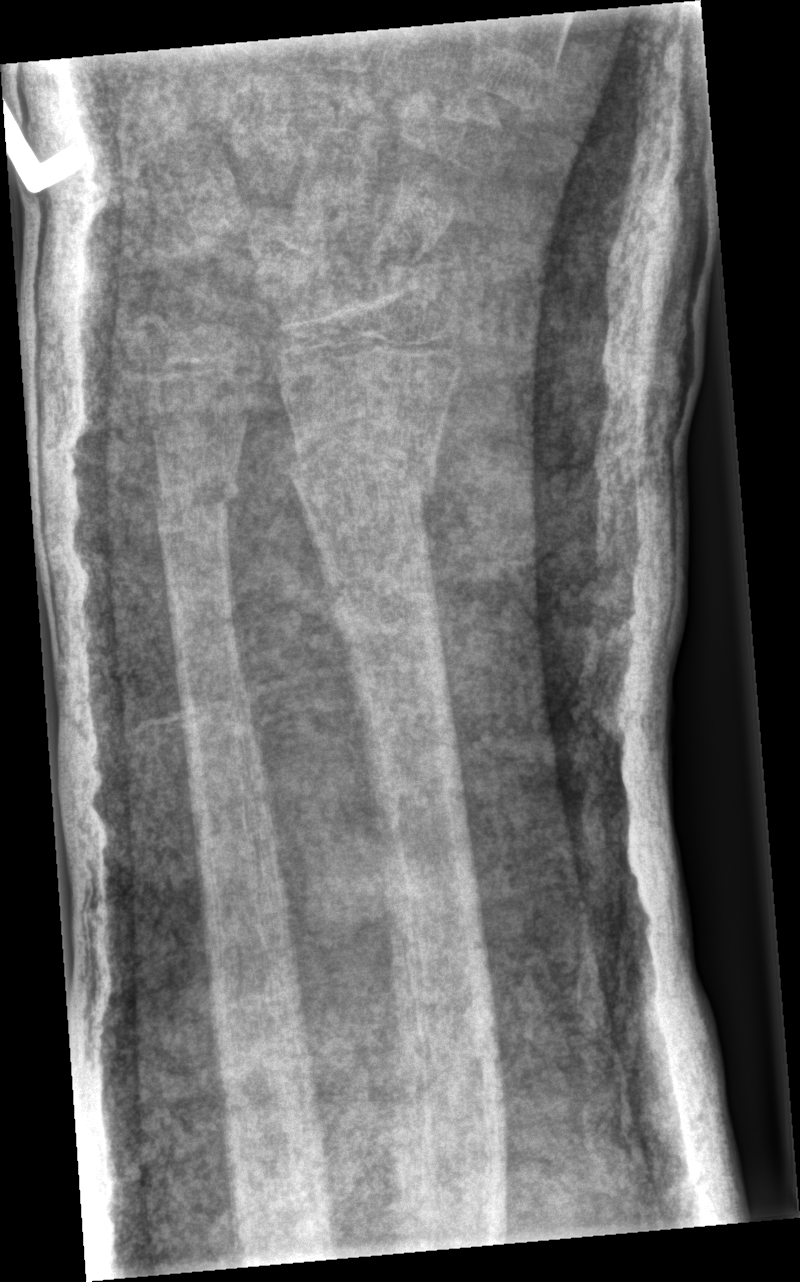

Lt wrist plain film; PA view; acquired on Siemens; image size 800x1282.
Fx: 2 @ [x1=281, y1=419, x2=436, y2=522]; [x1=151, y1=469, x2=246, y2=538]